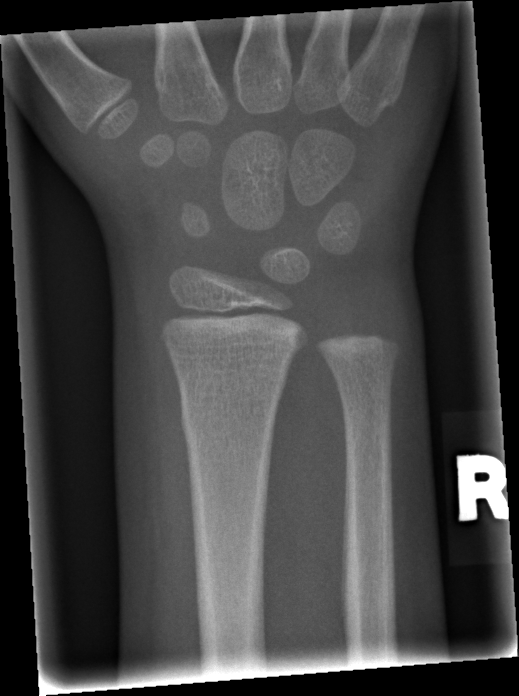 R pediatric wrist radiograph · posteroanterior · age 5.2 y, male · acquired on Siemens
Fracture — <177,399>-<281,443>.
AO/OTA classification: 23r-M/2.1.